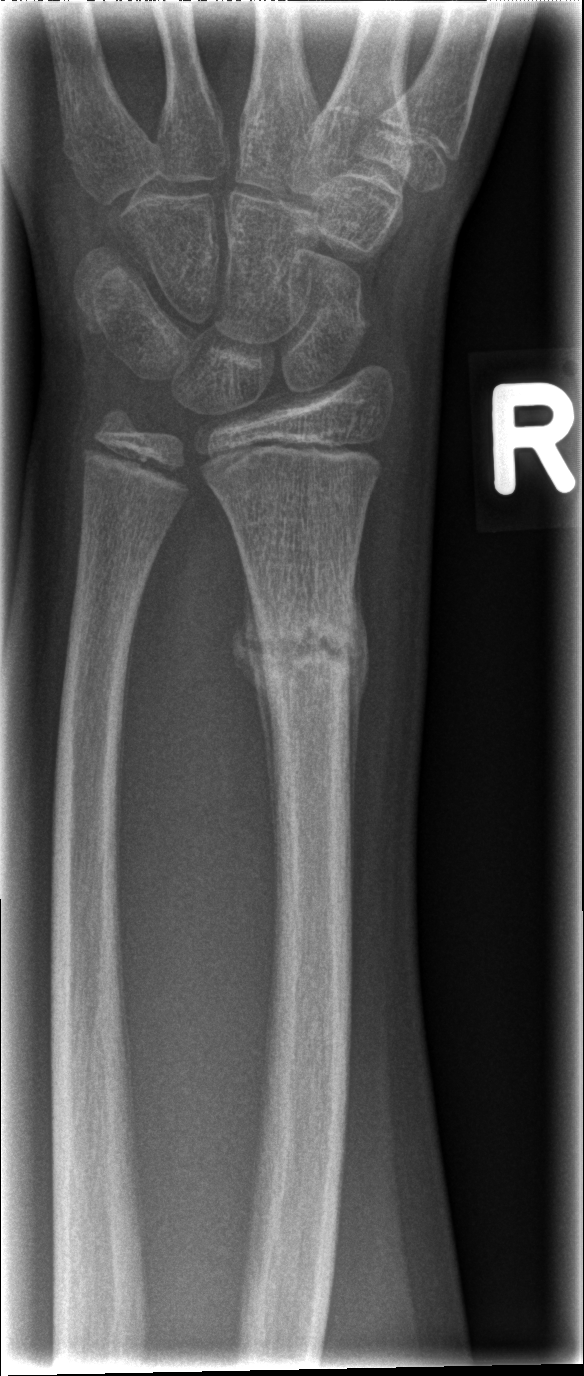

PA/AP projection · right wrist plain radiograph of the wrist · male, 11.7 yo
Fx — <244,597>-<363,703>.
Periosteal reaction: <230,568>-<278,882> <345,537>-<370,952>.
Osteopenic.